Right wrist plain film | AP.

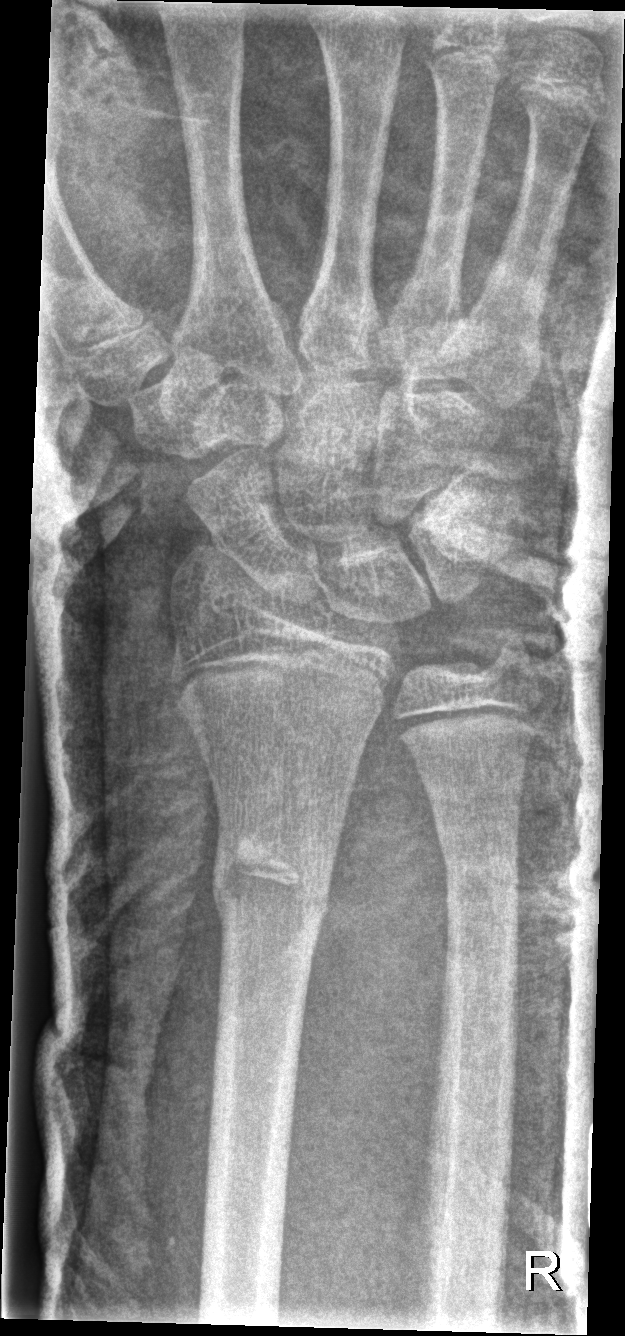
Fracture identified at (209, 824, 331, 931) (435, 836, 524, 898). AO code 23-M/2.1.